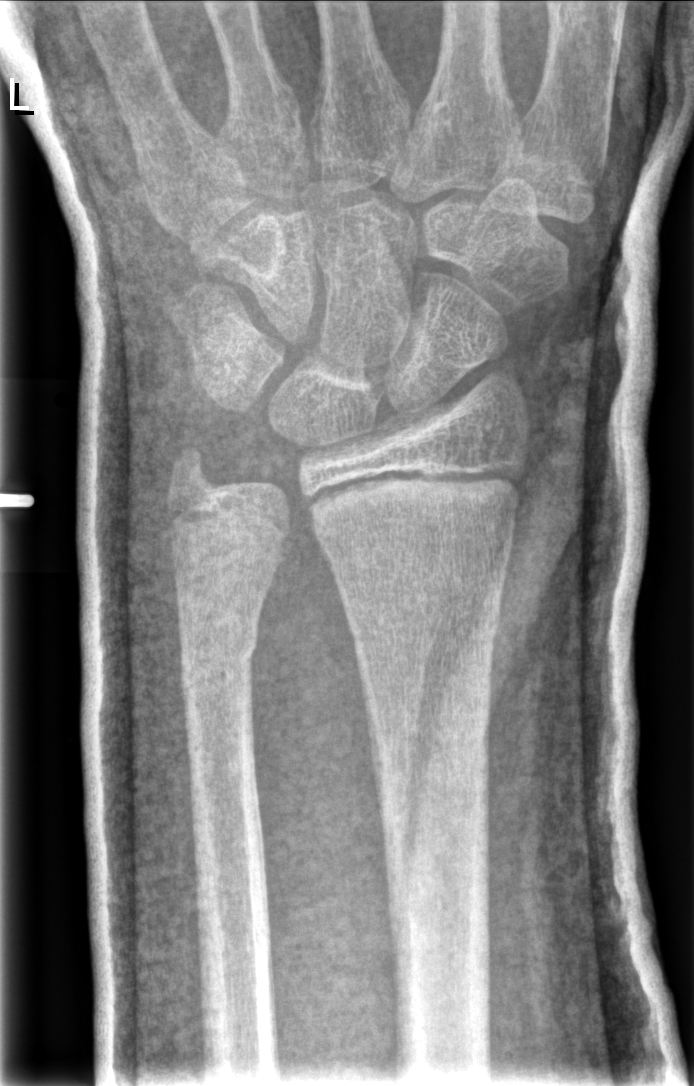
Left wrist radiograph · posteroanterior projection · boy, 14.9 yo
Bone fractures — 344 580 507 663; 172 622 264 696.